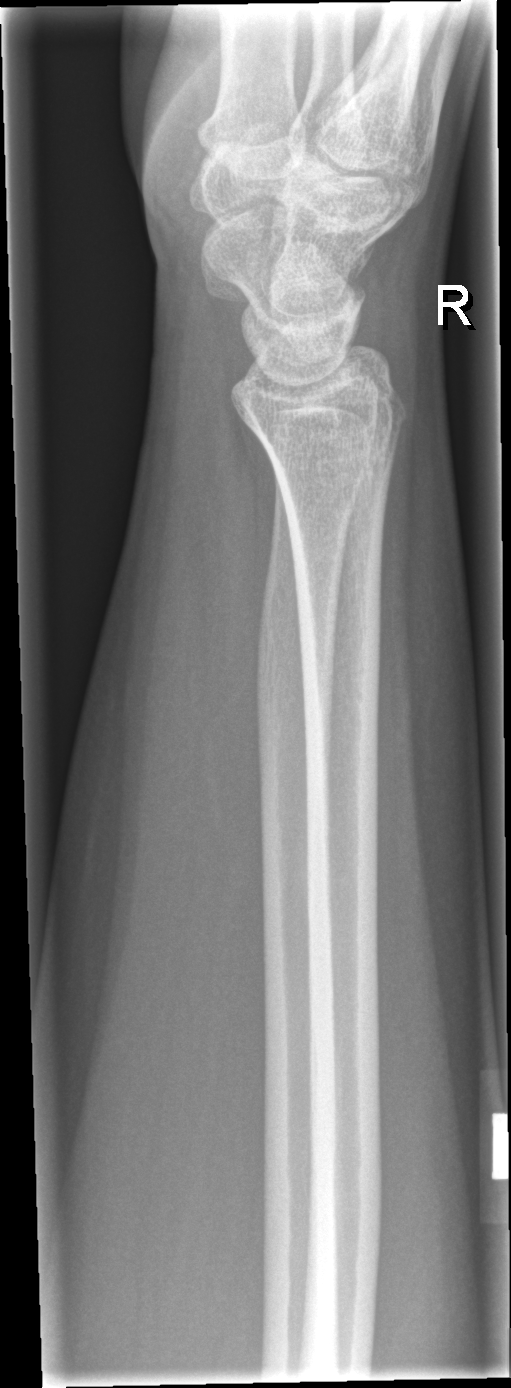

R wrist XR · lateral view · age 16.6 y, female · initial study —
* No fracture bounding box.